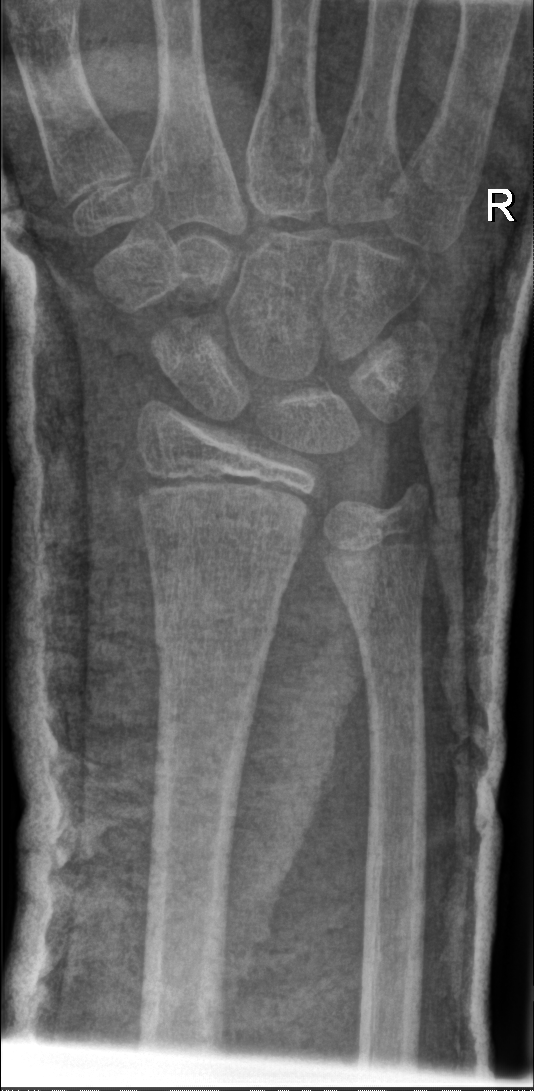 Posteroanterior projection · right wrist plain film · in cast
One bone fracture at [148, 596, 284, 664].